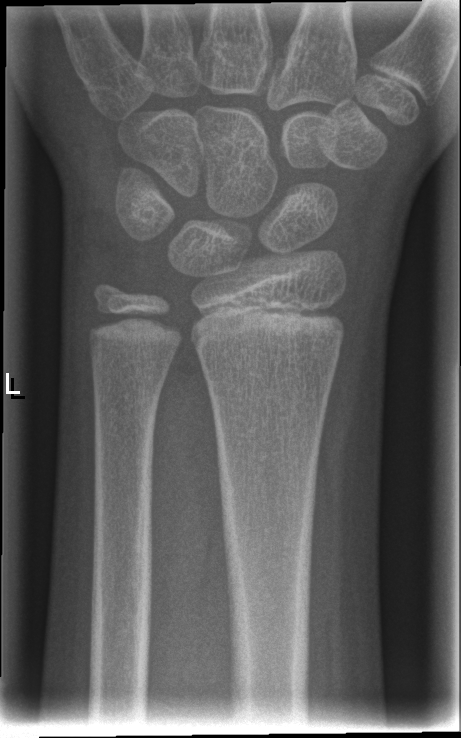 Posteroanterior projection, left wrist plain film, pediatric patient (girl, age 10.7)
Fx: none labeled